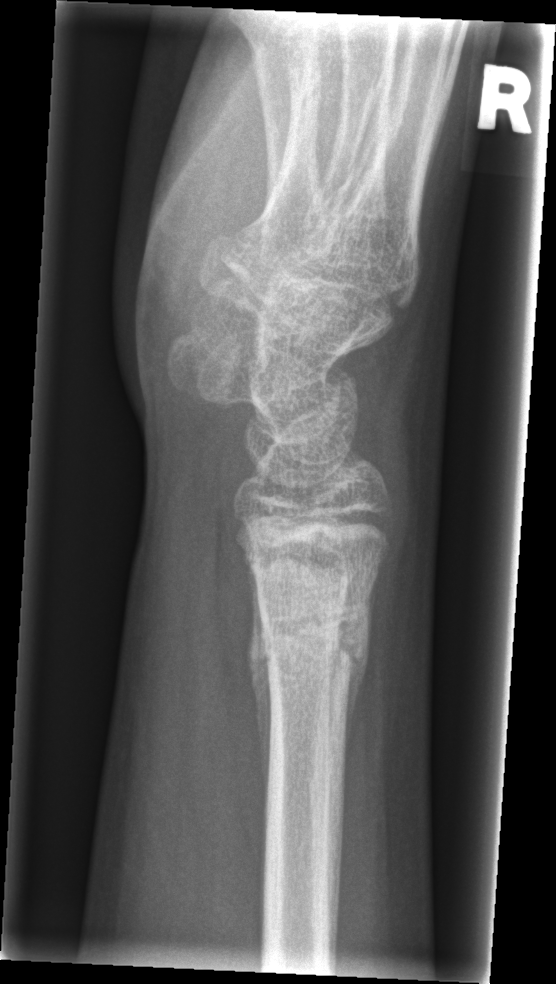

Right wrist pediatric wrist radiograph | lat projection | 13-year-old male.
AO/OTA classification: 23r-M/3.1; 23u-E/2.1. Osteopenic. Two periosteal reaction at [250, 586, 272, 786]; [346, 601, 370, 719]. One Fx at [242, 594, 376, 701].